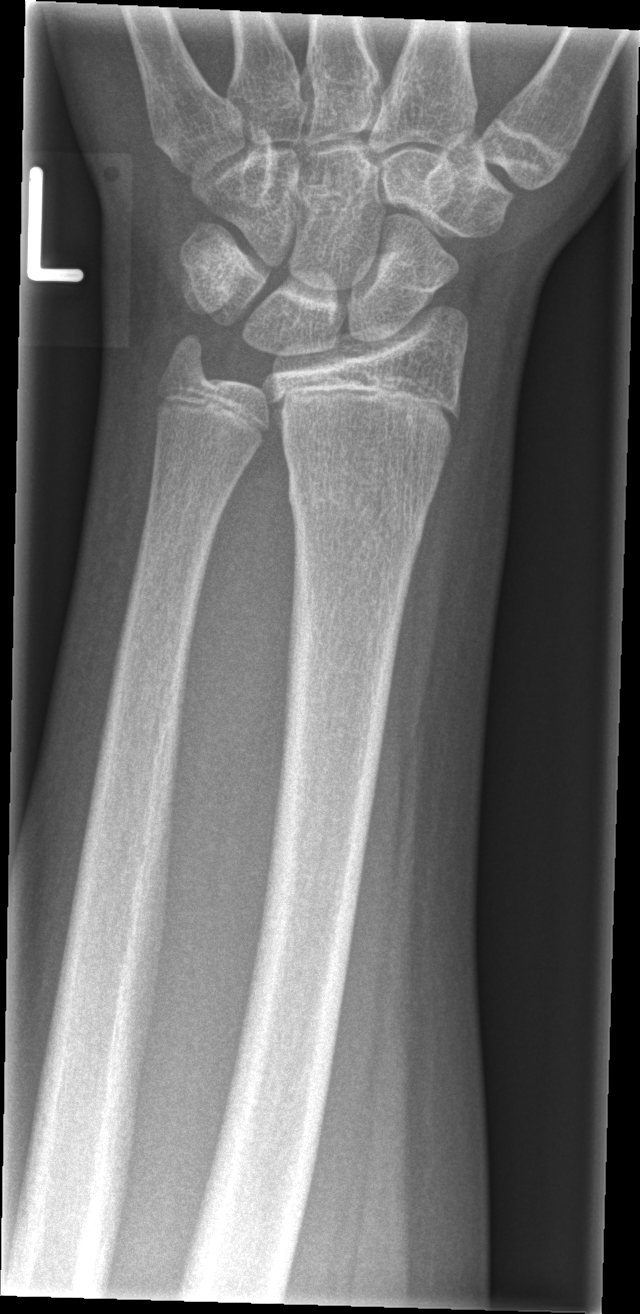
AP view | left wrist X-ray.
Findings: AO/OTA classification: 23r-M/2.1. Fx: (left=283, top=470, right=433, bottom=547).